L wrist plain film · PA · 12.4-year-old boy

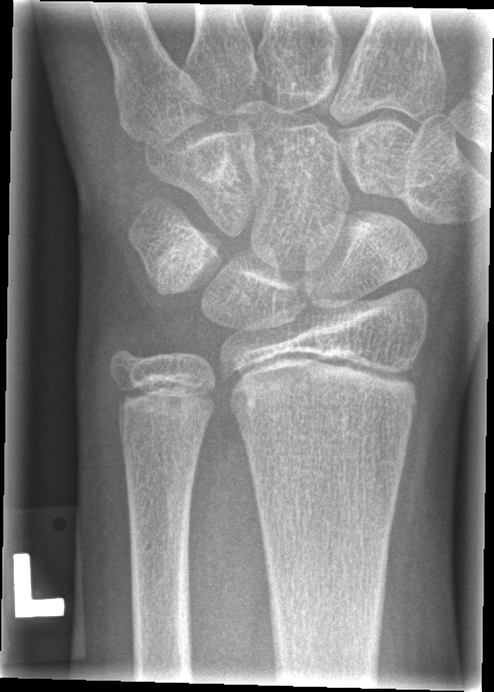

- No fracture annotation.